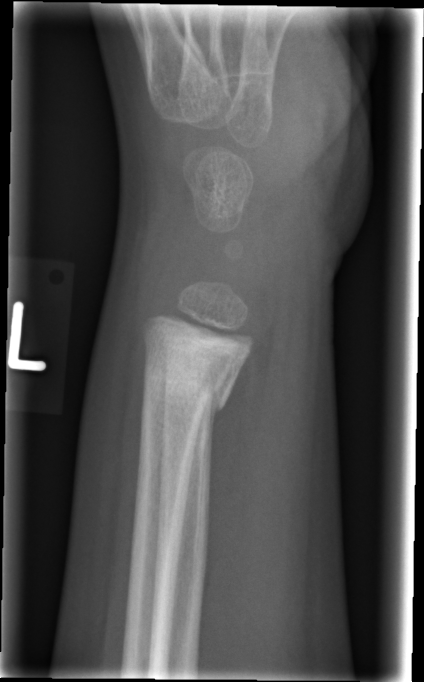
Lat view · L wrist X-ray · boy, 3.3 yo · follow-up
AO classification: 23r-M/3.1; 23u-M/2.1
Fx: 1 @ (left=138, top=359, right=234, bottom=421)